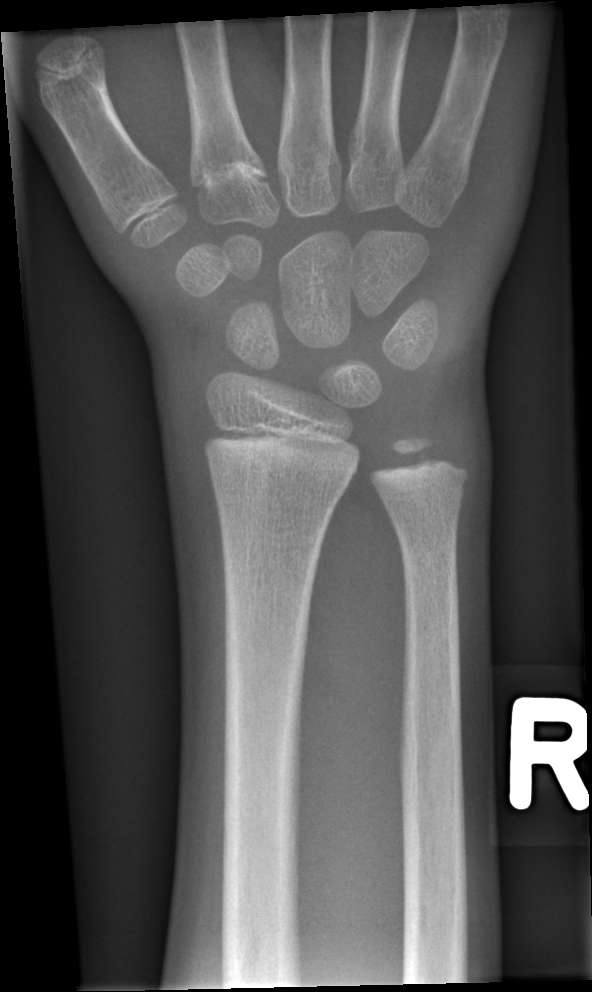 Posteroanterior projection, right wrist plain film, 592 x 992 px —
Fx: none labeled